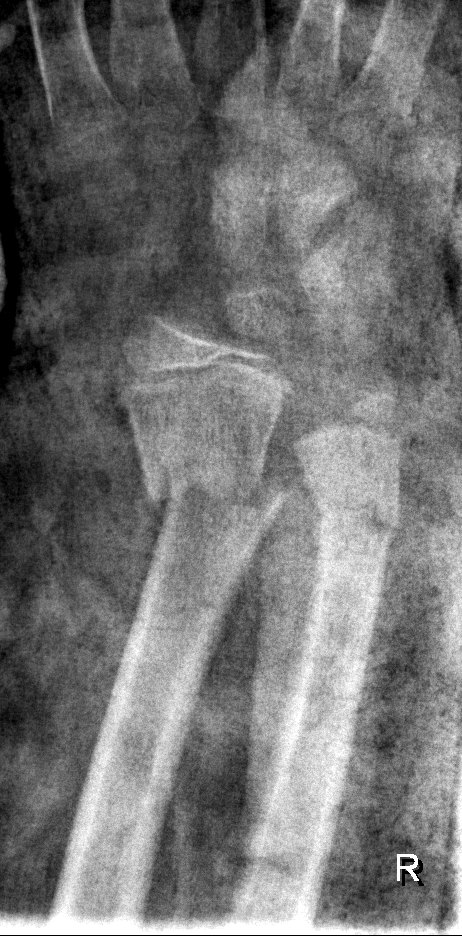
Rt pediatric wrist radiograph · PA · age 8.7 y, boy · cast in situ
• Coordinates are [x1, y1, x2, y2] in image pixels.
• AO/OTA classification: 23r-M/3.1; 23u-M/2.1.
• Two Fx at [x1=138, y1=453, x2=292, y2=545]; [x1=308, y1=496, x2=404, y2=552].